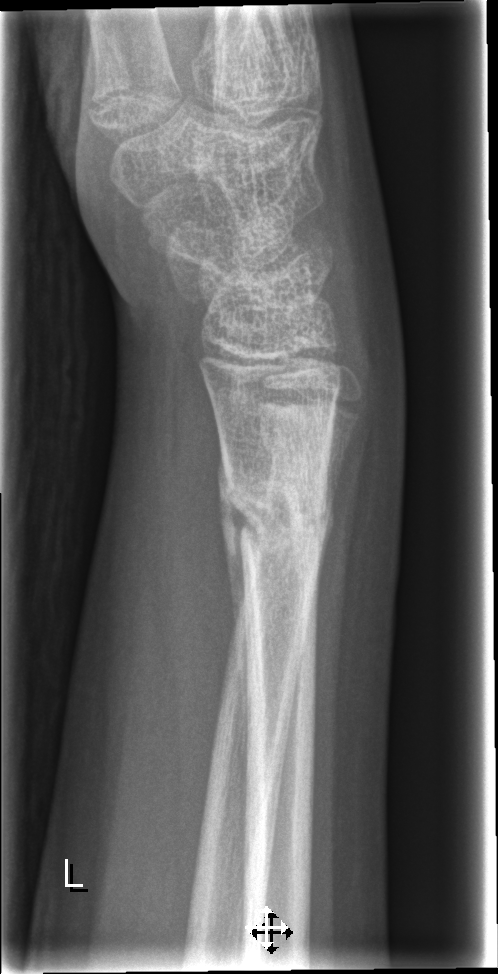 Lateral | L pediatric wrist radiograph | follow-up —
FINDINGS — (coordinates are [x1, y1, x2, y2] in image pixels) AO/OTA classification: 23r-M/3.1; 23u-M/2.1. Reduced bone mineral density. One periosteal thickening at bbox(214, 452, 256, 747). Fx identified at bbox(216, 452, 335, 572), bbox(256, 416, 349, 494).